Frontal | left pediatric wrist radiograph | cast in situ.
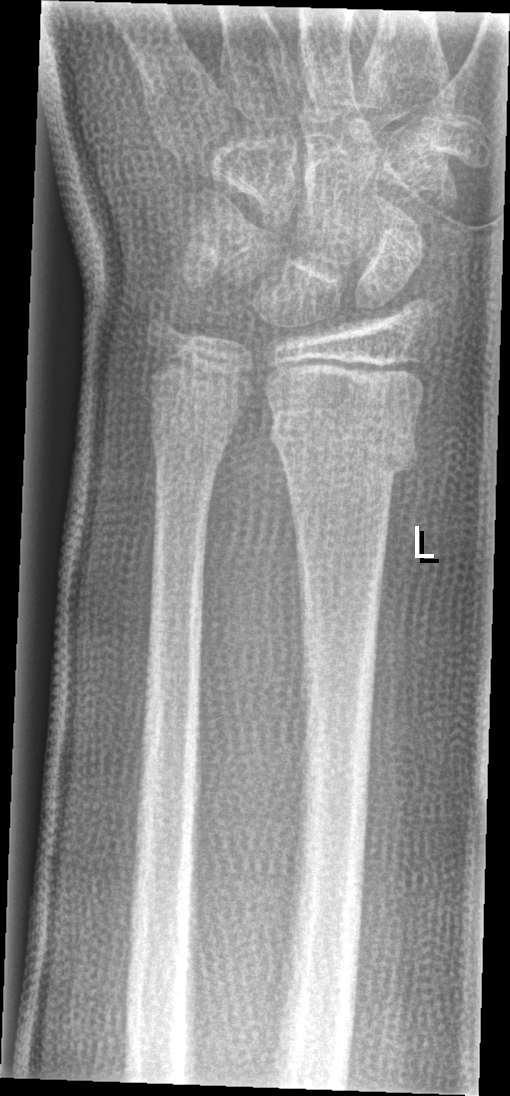 Fx: 2 @ [x1=266, y1=410, x2=423, y2=477], [x1=145, y1=401, x2=237, y2=464]
AO classification: 23-M/2.1